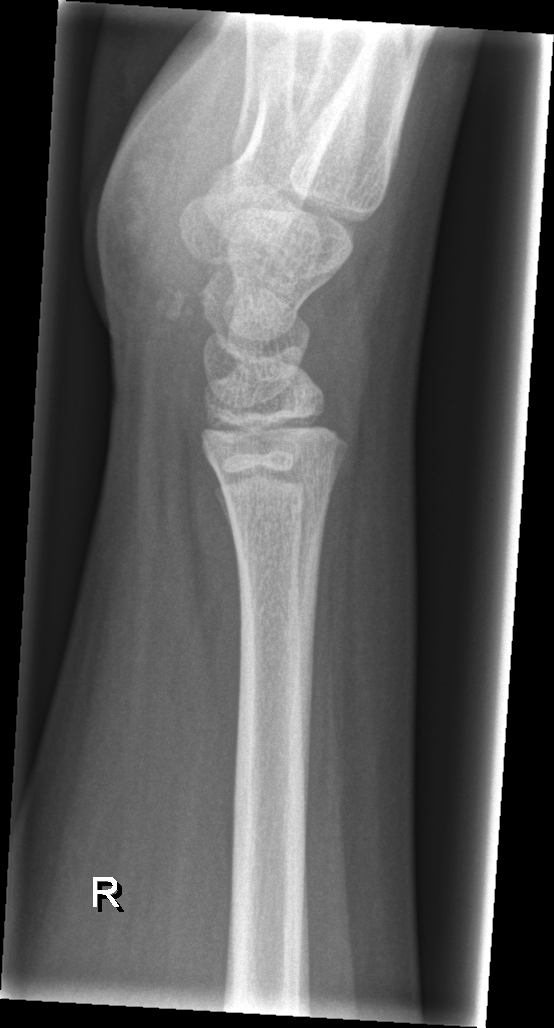
Right wrist plain film · lateral · male, 13.1 yo · detector: Siemens
Fracture: none labeled.